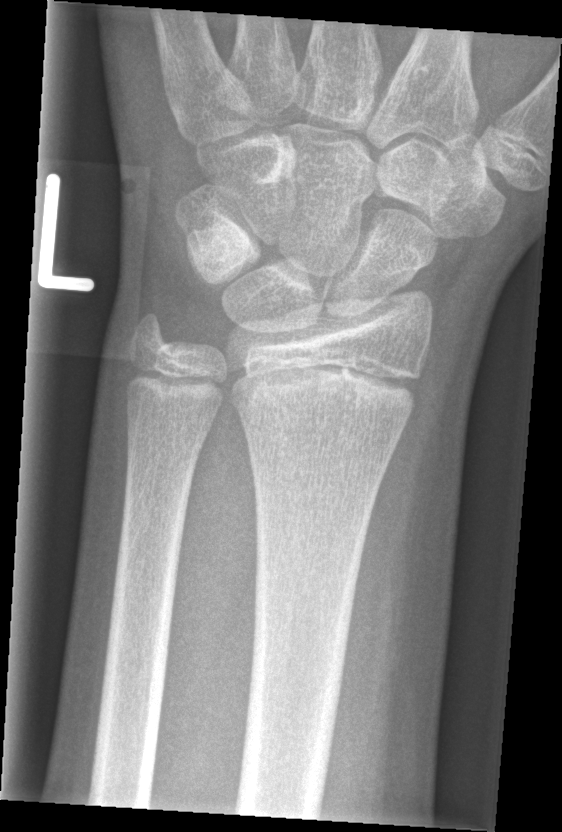

Frontal view · Lt plain radiograph of the wrist · image 80.9 mm wide —
• Fracture present, though not clearly seen in this view.
• AO/OTA classification: 23r-M/2.1.